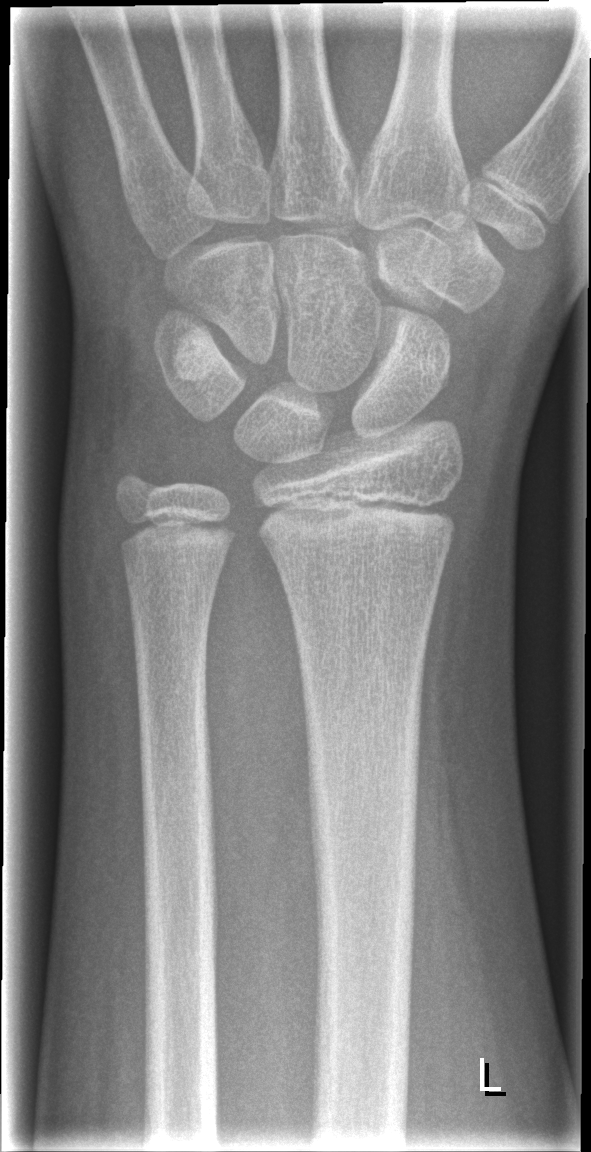

Frontal | left wrist plain radiograph of the wrist | 85.1 mm image width —
Fx = none labeled